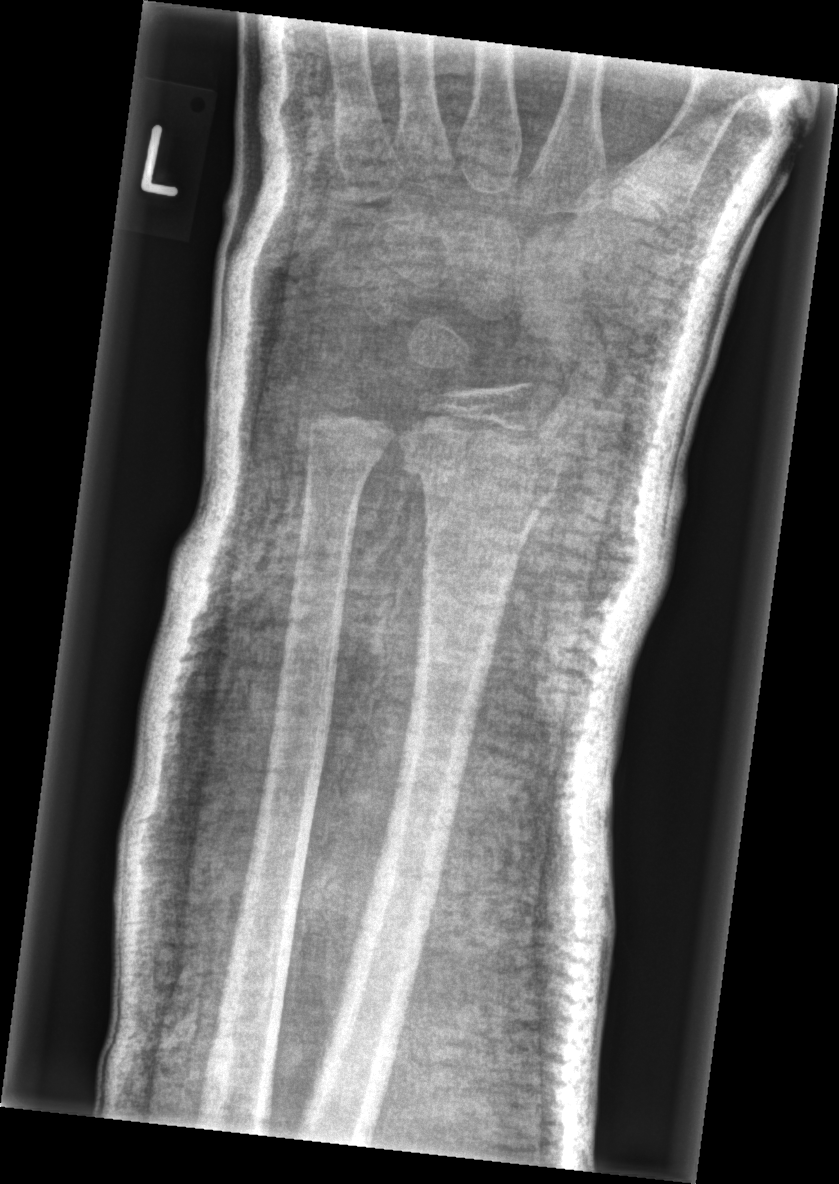
Posteroanterior view, left wrist X-ray, imaged through cast, image size 839x1184
(bounding boxes in image-pixel xyxy)
AO classification: 23r-M/3.1
Bone fracture: (399, 443, 571, 509)